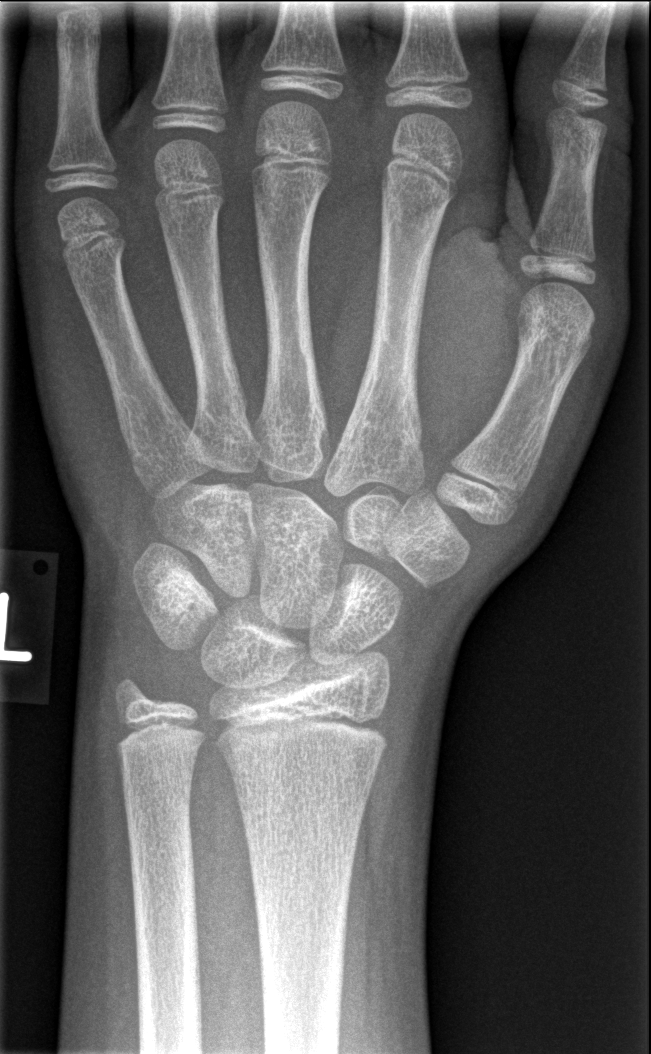
Left wrist XR, PA, pediatric patient (female, age 9.9), presentation radiograph:
No fracture bounding box.